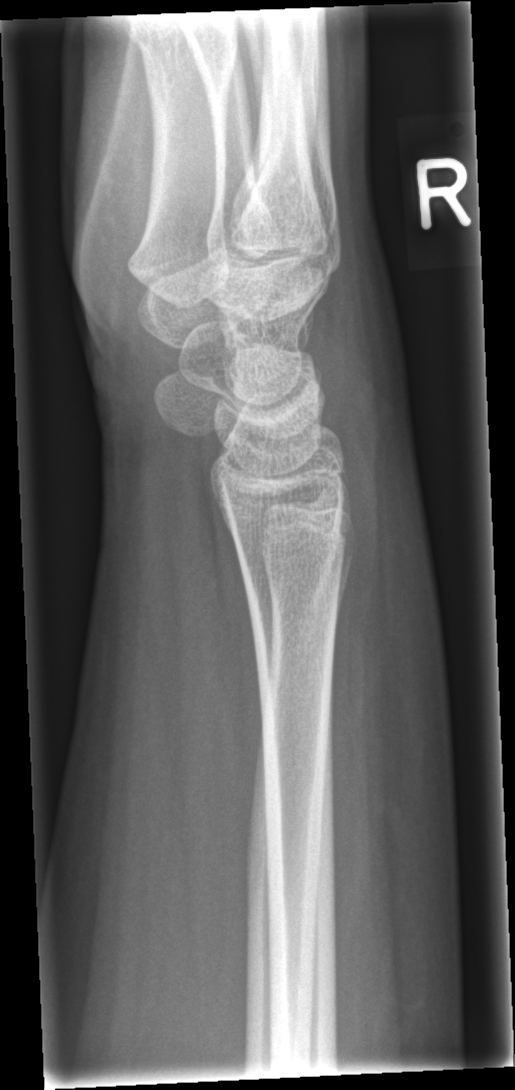

Lat, R wrist plain film, 515 x 1090 px
- No fracture bounding box.